PA/AP, right wrist plain radiograph of the wrist, 12.4-year-old male —

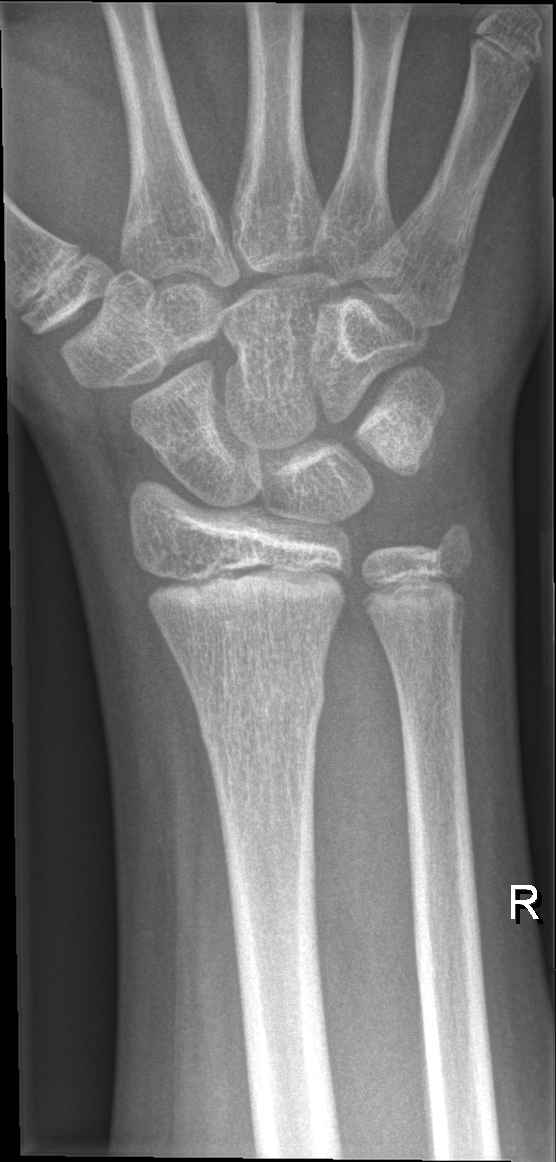

(bounding boxes in image-pixel xyxy)
Fracture = (186, 661, 329, 738)
AO classification = 23r-M/2.1